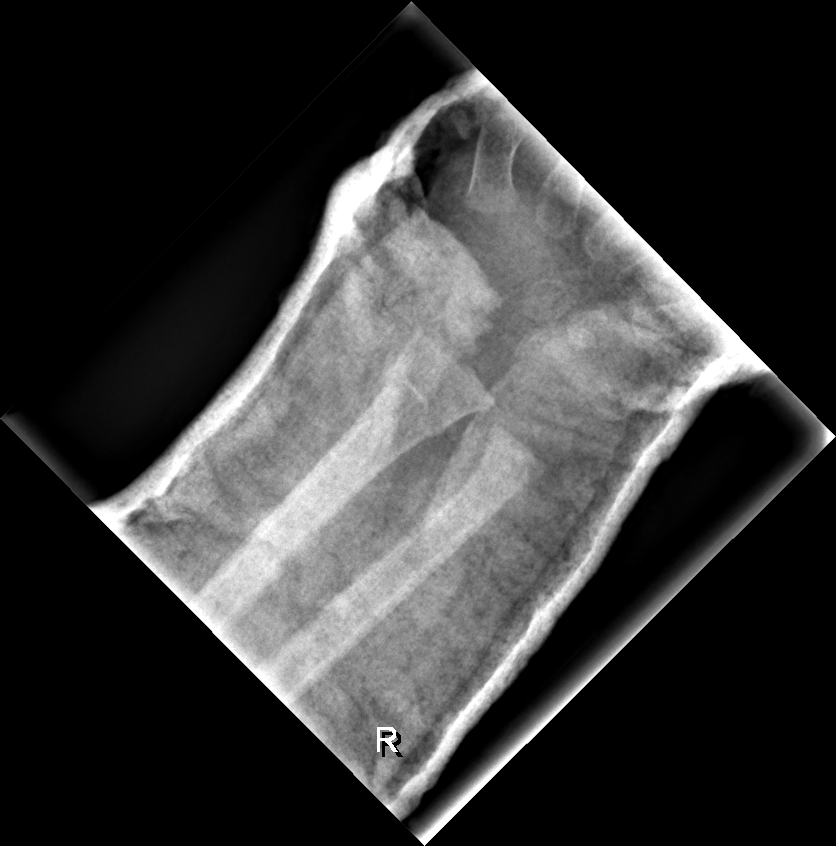 Right wrist radiograph, frontal view, acquired on Siemens —
Bone fracture — [376, 360, 453, 438].
AO code 23r-M/3.1.